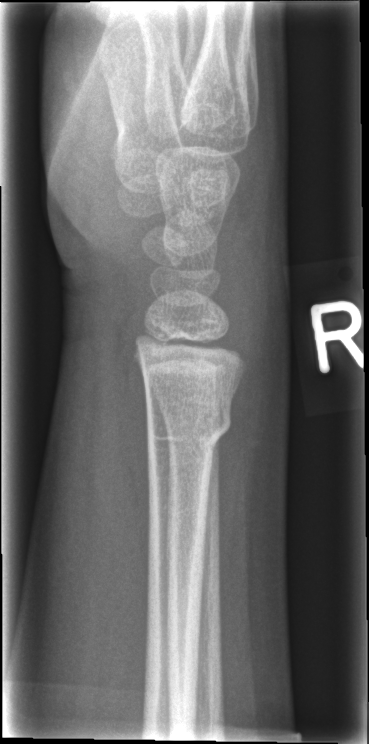
R pediatric wrist radiograph; lat view; presentation radiograph; 369 x 744 px —
Findings: Fracture classified AO/OTA 23r-M/2.1. Bone fracture — (143, 395, 235, 453).